Left wrist XR · lateral view · subsequent exam · acquired on Siemens. 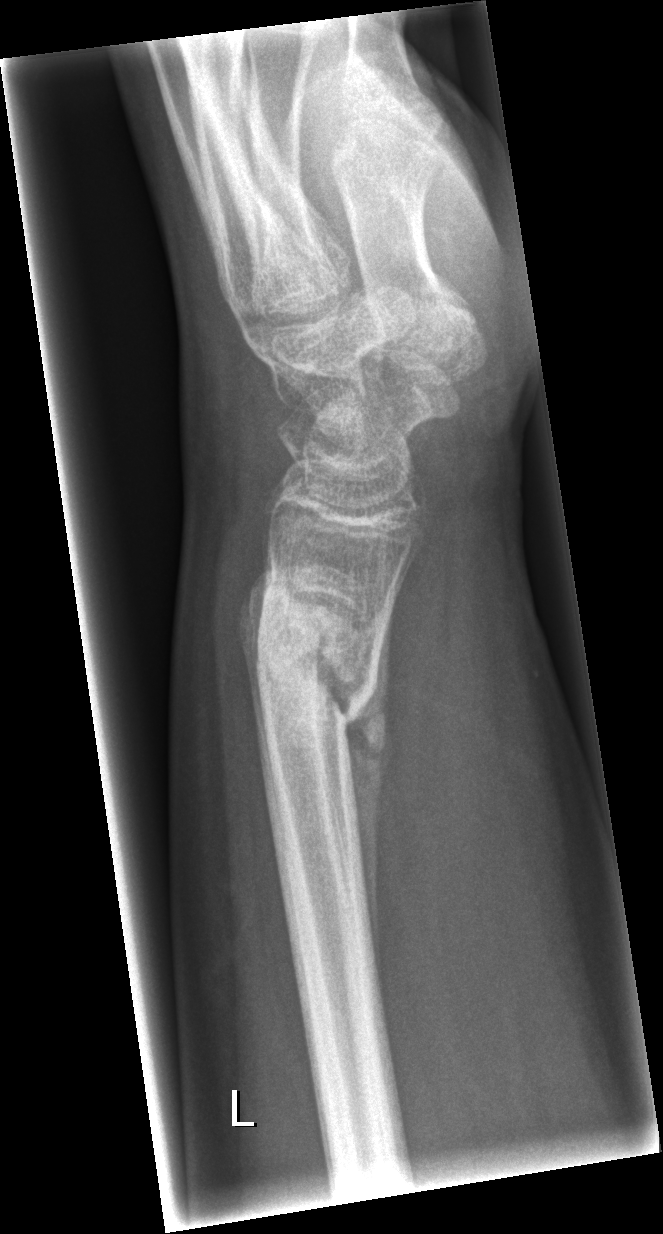
osteopenia: present
AO classification: 23r-M/2.1; 23u-E/2.1
fracture: bbox(238, 567, 385, 740)
periosteal new bone: 1 @ bbox(342, 591, 397, 998)